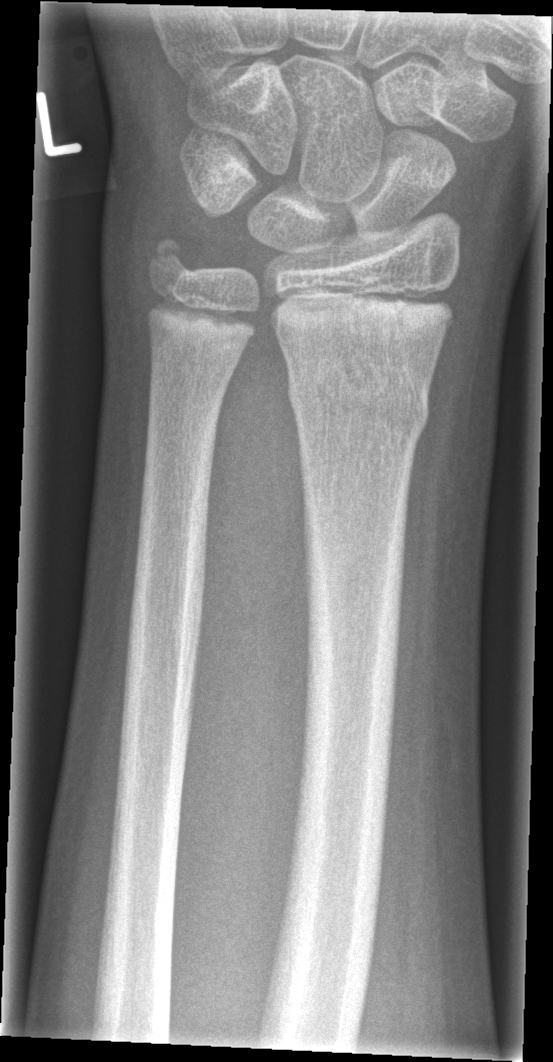 Left wrist radiograph; frontal projection; 13.5y M; index exam —
AO code: 23r-M/2.1; 23u-E/7
Bone fracture: 2 @ (285, 352, 436, 445); (143, 230, 202, 289)